Rt wrist X-ray | lateral projection | imaged through cast | acquired on Siemens:
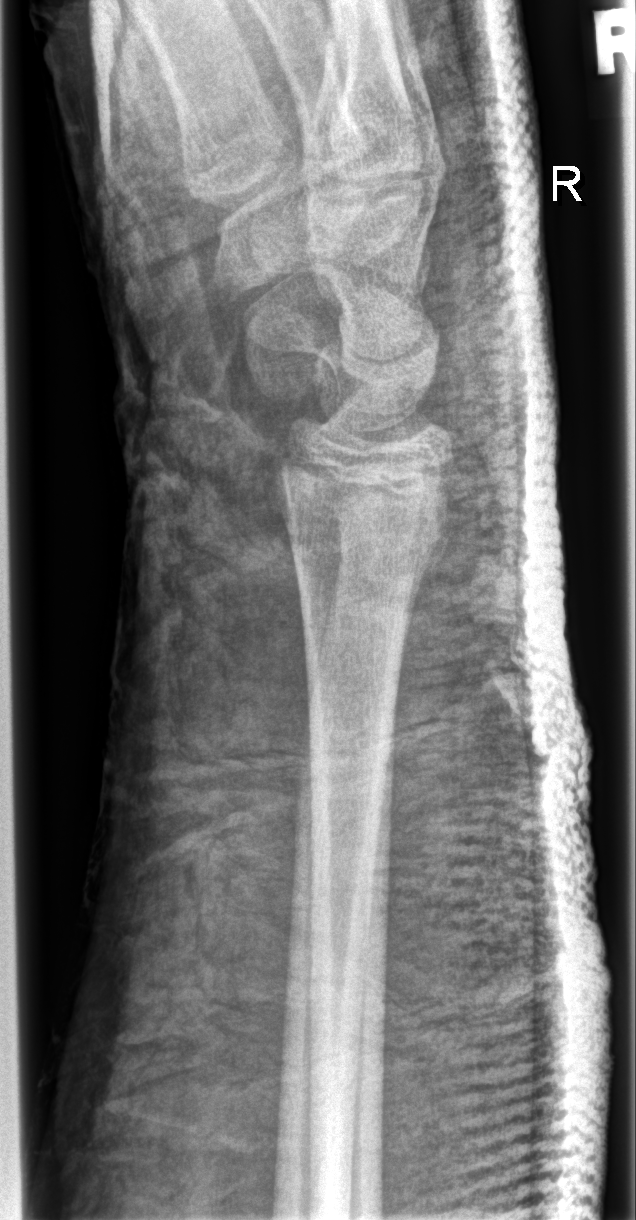
Coordinates are [x1, y1, x2, y2] in image pixels. Bone fracture: bbox(266, 449, 459, 588). AO code 23r-M/3.1; 23u-E/7.